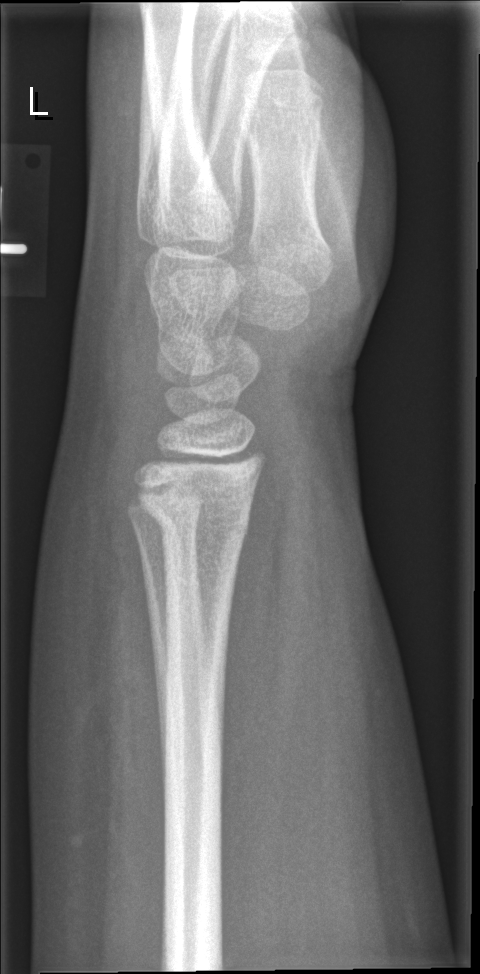 L wrist XR, lat projection, age 11 y, boy.
FINDINGS: (coordinates are [x1, y1, x2, y2] in image pixels) Bone fracture — (left=135, top=485, right=255, bottom=546). AO code 23r-M/2.1.